AP | left wrist radiograph | subsequent exam:
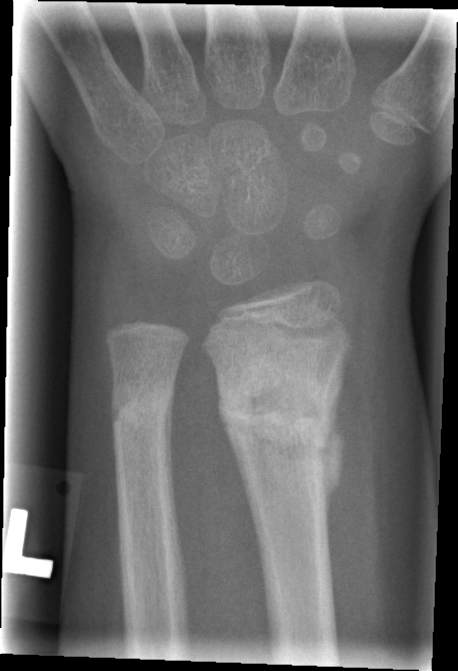 (coordinates are [x1, y1, x2, y2] in image pixels)
Q: Any periosteal thickening?
A: Periosteal new bone — 323,432,338,490 | 164,401,170,481
Q: Bone density?
A: Osteopenia
Q: AO code?
A: AO/OTA classification: 23r-M/3.1; 23u-M/2.1
Q: Is there a fracture?
A: Bone fracture: 214,360,341,467
  108,383,176,442